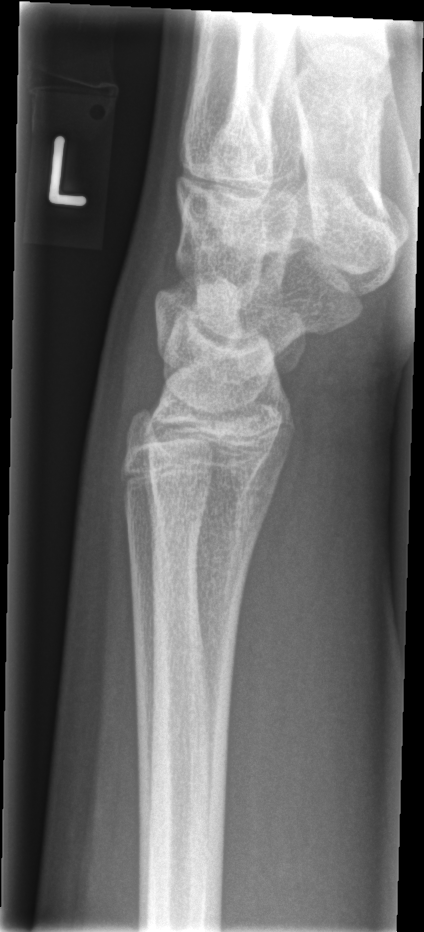

Lt wrist XR; lateral projection; age 12.4 y, female; image size 424x932.
- No Fx annotated.